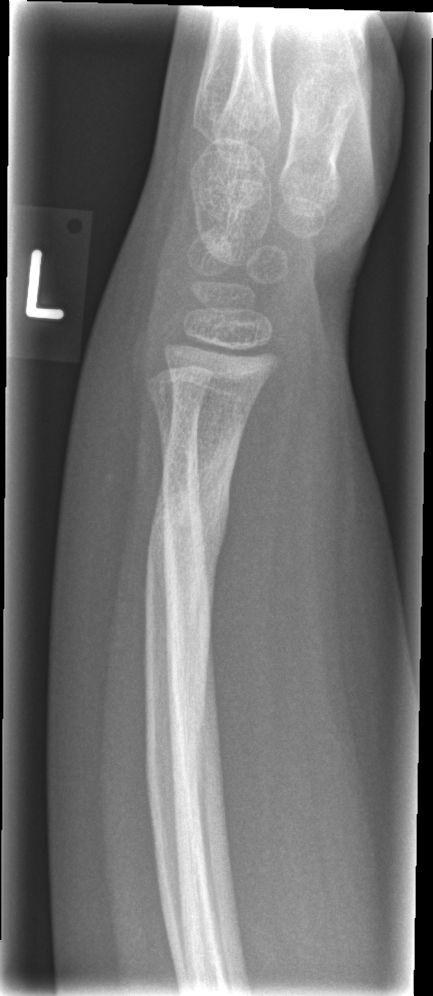 Lt pediatric wrist radiograph; lateral projection; age 5.3 y, girl; detector: Siemens —
AO classification = 23r-M/3.1; 23u-M/2.1
Fracture = 1 @ [x1=145, y1=424, x2=243, y2=594]